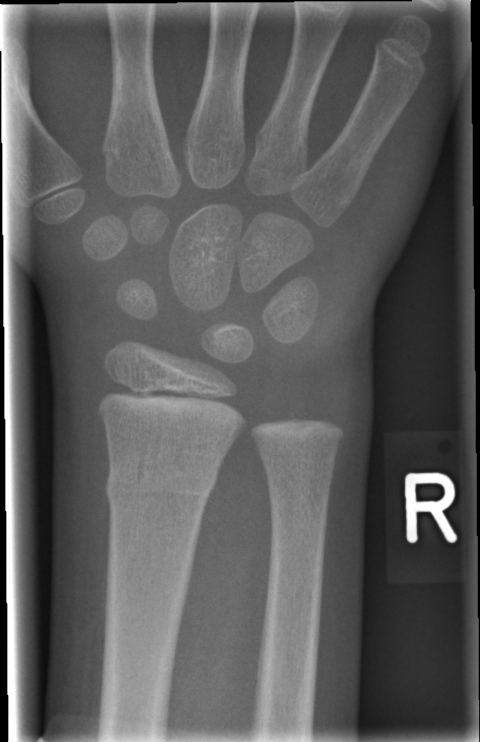 Right wrist X-ray, frontal projection, 6.3-year-old girl, Siemens, image size 480x742.
• Bone fracture: 102,458,221,517.